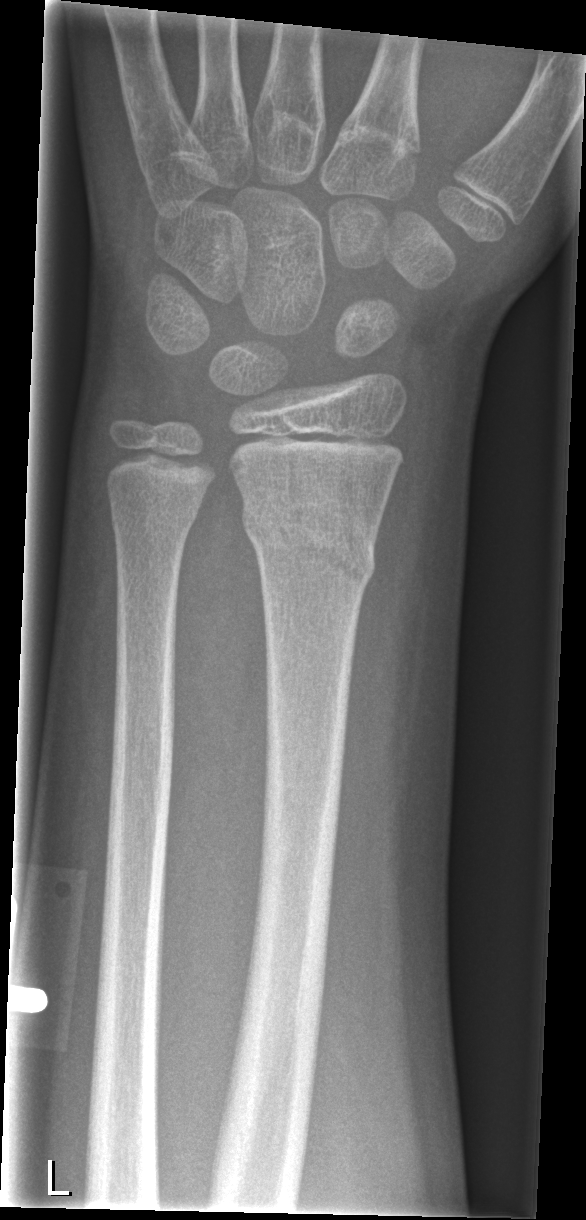

PA view | left wrist radiograph | boy, 8.1 yo —
Fracture identified at 239,490,379,591
  107,489,204,533.